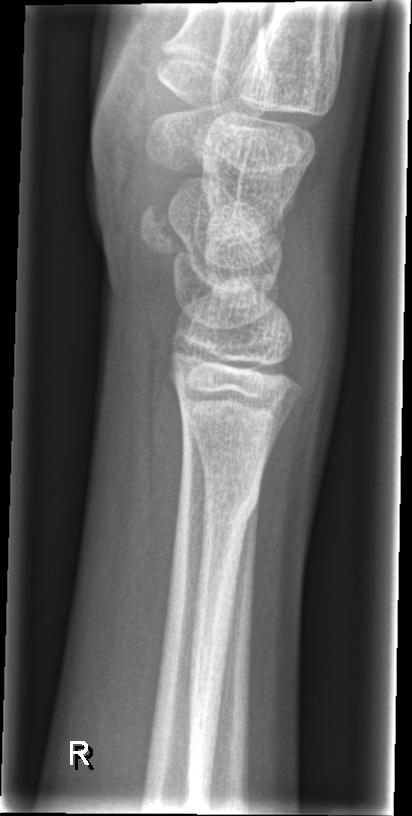

Lat projection; right wrist X-ray; image 59.3 mm wide; 412 x 816 px.
Coordinates are [x1, y1, x2, y2] in image pixels. Bone fracture: <172,461>-<265,538>.